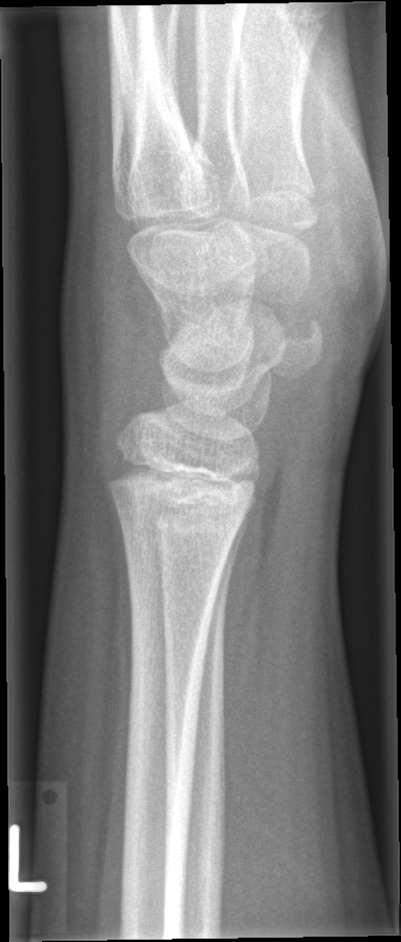 Lt pediatric wrist radiograph, index exam.
{
  "fracture": "none labeled"
}